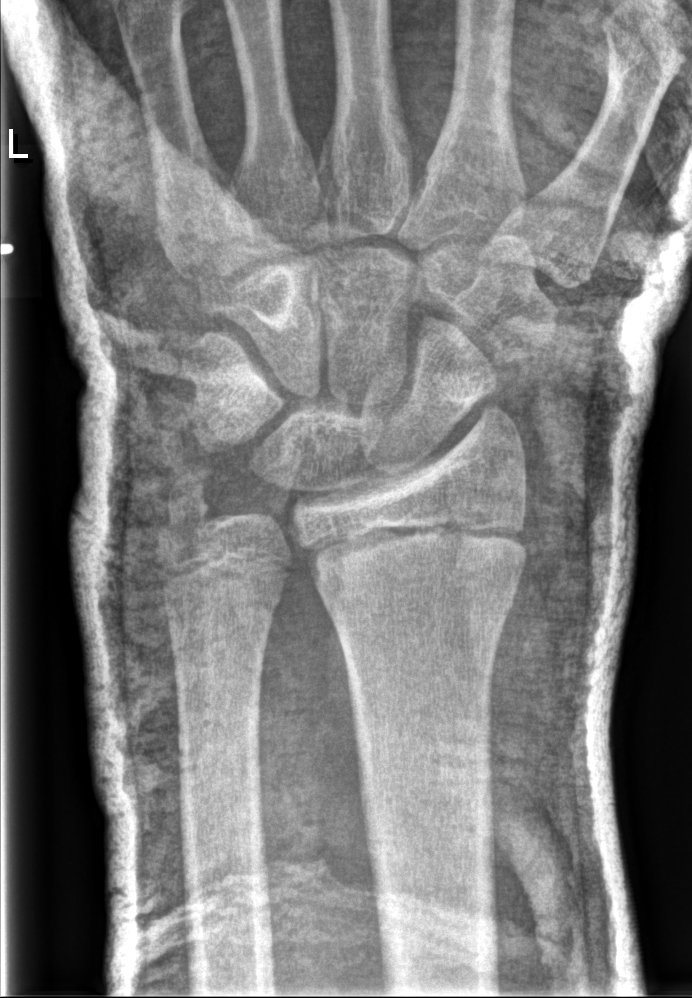
Left wrist plain film | posteroanterior view | cast present | detector: Siemens —
Boxes as x1,y1,x2,y2 (top-left / bottom-right, pixel units). Bone fracture identified at <297,503>-<538,605> <154,473>-<219,537>. AO code 23r-E/2.1; 23u-E/7.